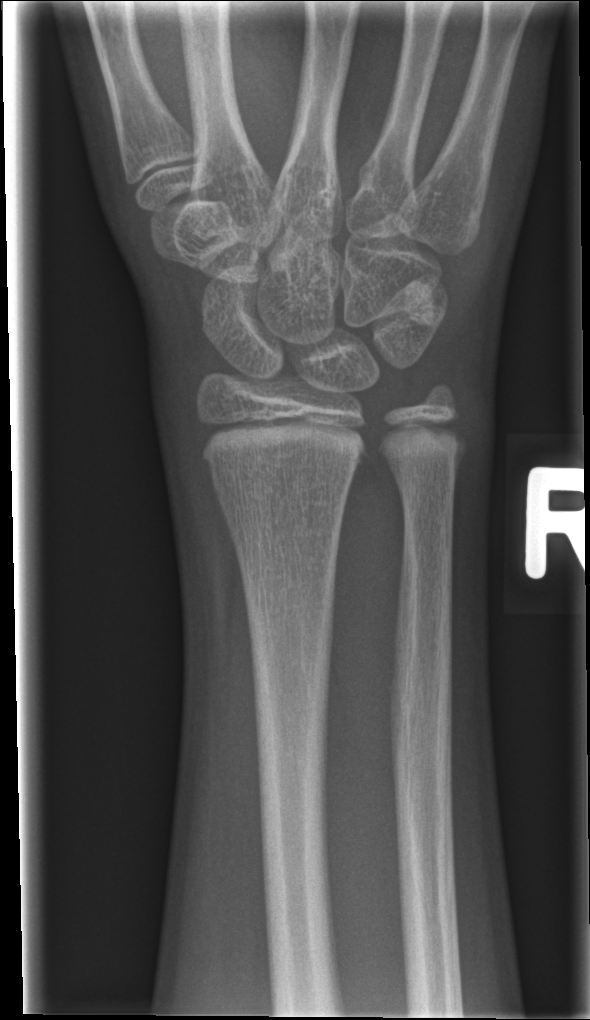 Posteroanterior; R plain radiograph of the wrist:
FINDINGS: Fx: none.